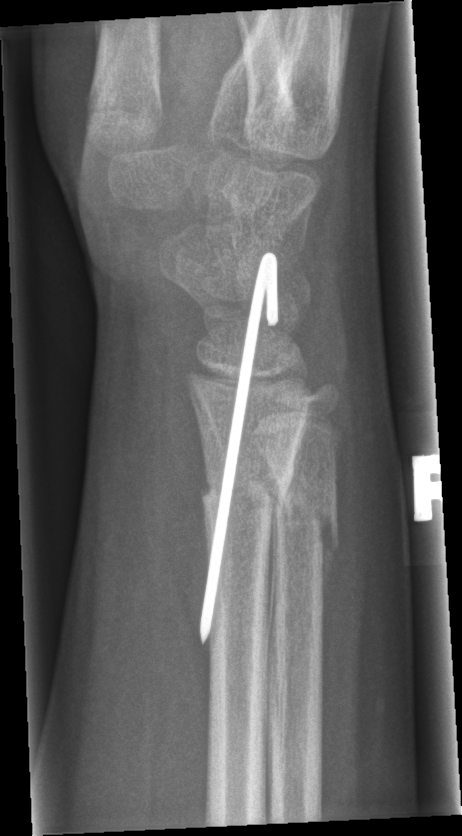 Lat projection · Rt wrist radiograph · 8.3-year-old girl · image size 462x836 —
  # boxes as x1,y1,x2,y2 (top-left / bottom-right, pixel units)
  fracture: 2 @ 198 465 297 534
  271 489 342 558
  metal: 199 252 279 645
  ao: 23-M/3.1